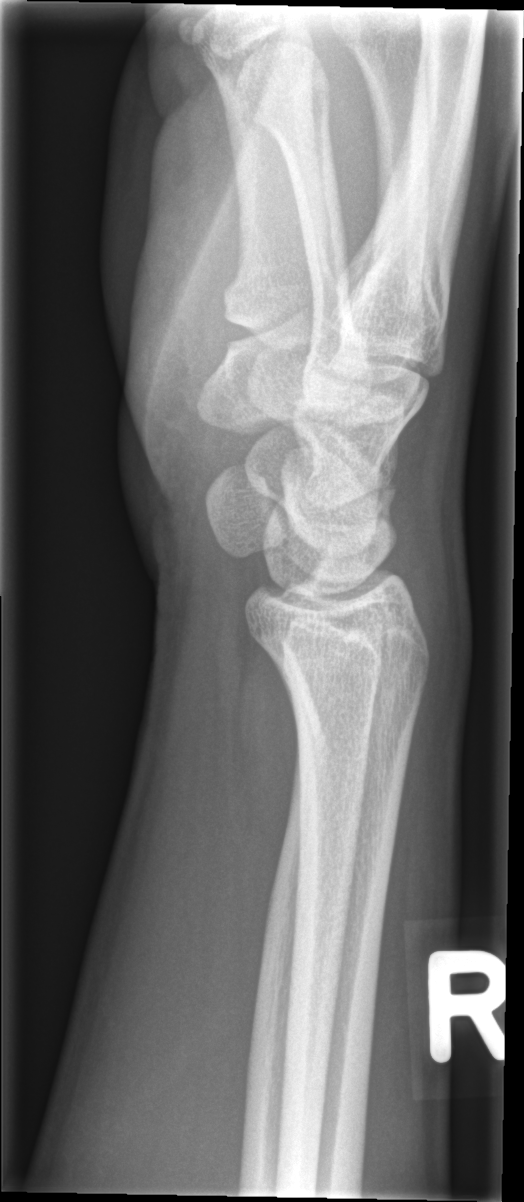

Lateral projection | Rt plain radiograph of the wrist | age 17.5 y, male | presentation radiograph | image 75.5 mm wide —
fracture: none labeled